PA/AP projection | right wrist pediatric wrist radiograph | Siemens | 674 by 818 pixels — 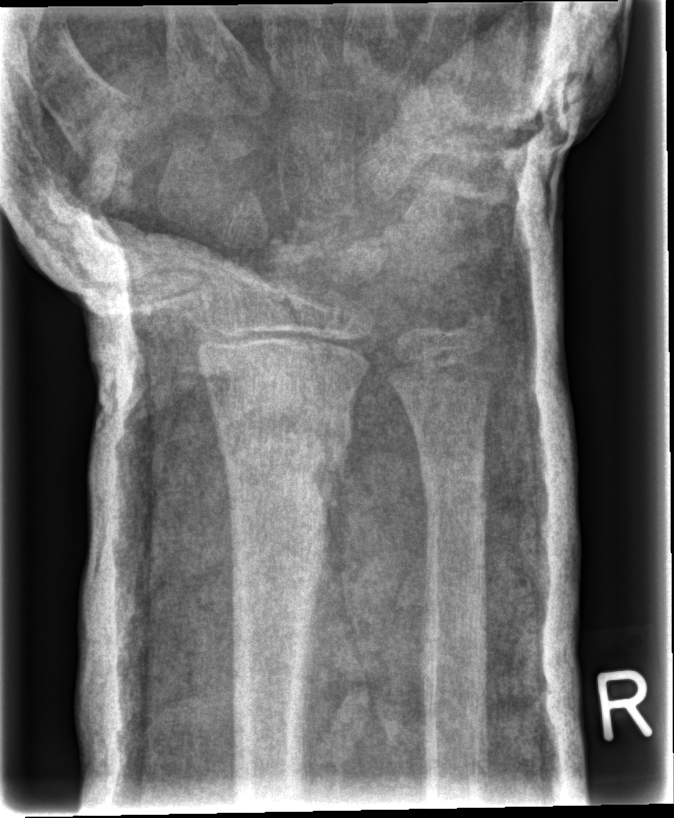 (bounding boxes in image-pixel xyxy)
Fracture = bbox(217, 397, 358, 468); bbox(415, 441, 491, 481)
AO code = 23-M/2.1